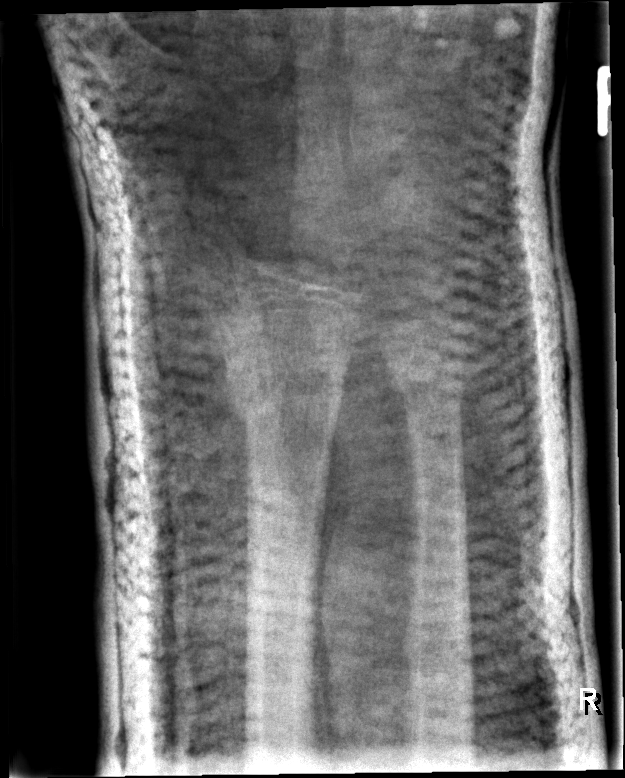
PA projection, right pediatric wrist radiograph, boy, 8.3 yo, subsequent exam, in cast.
(bounding boxes in image-pixel xyxy)
Q: Is there a fracture?
A: Two Fx at [x1=221, y1=329, x2=346, y2=423], [x1=386, y1=350, x2=471, y2=400]